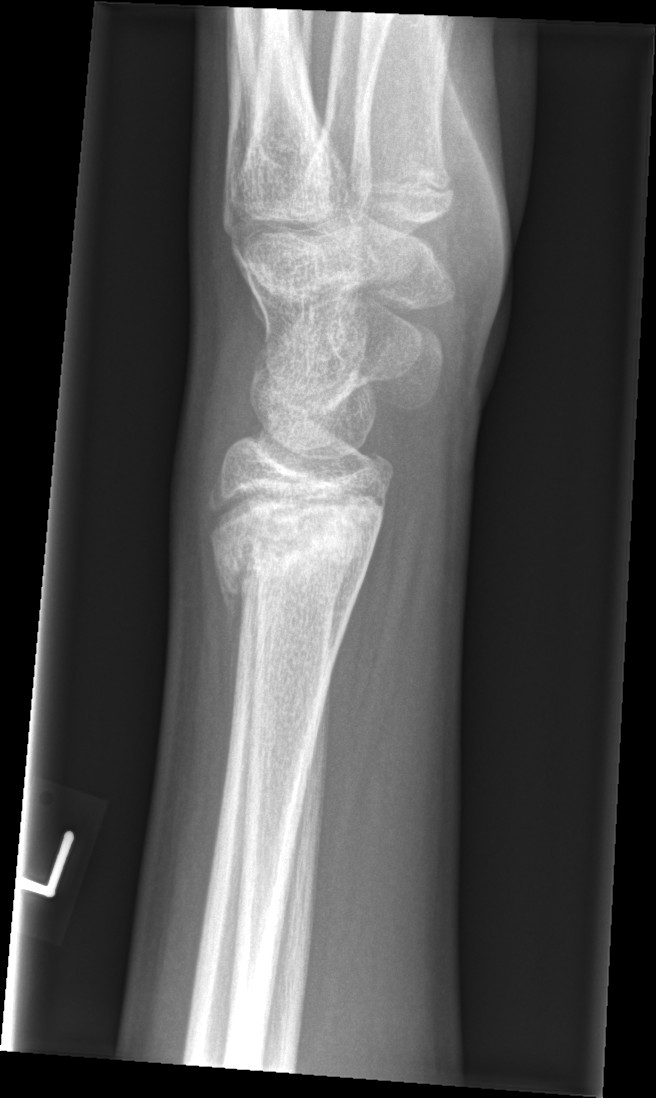
Lateral view · L wrist radiograph · image size 656x1098
Pixel coordinates, top-left origin, xyxy.
One bone fracture at [207, 478, 386, 598].
Reduced bone mineral density.
AO code 23r-M/3.1; 23u-E/7.